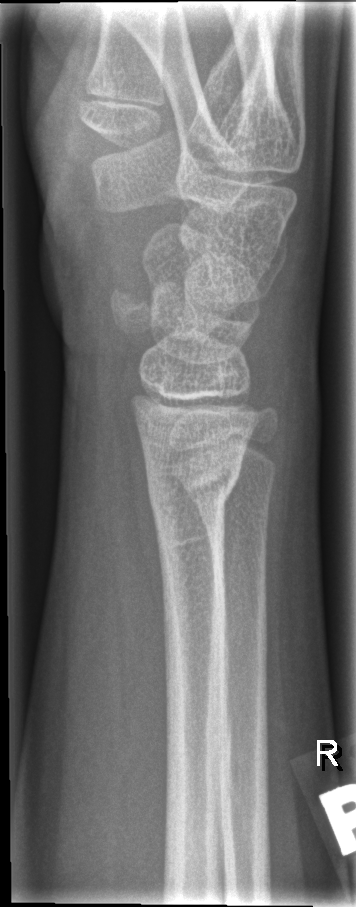

Right wrist plain film, lateral projection, male, 11.5 yo, presentation radiograph, 51.3 mm image width
(bounding boxes in image-pixel xyxy)
Fx: (144, 465, 245, 520)